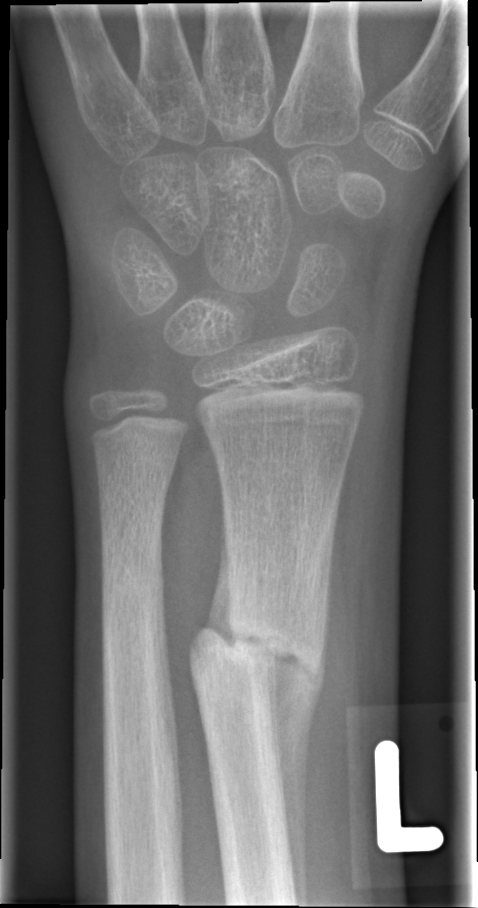

L plain radiograph of the wrist, frontal, age 8.5 y, boy, follow-up study, 68.8 mm image width.
{"periostealreaction": "2 @ bbox(268, 638, 328, 906), bbox(202, 510, 235, 649)", "ao": "22r-D/4.1", "fracture": "bbox(185, 604, 330, 703)"}